Posteroanterior projection | left plain radiograph of the wrist | 16y M | image size 548x914. 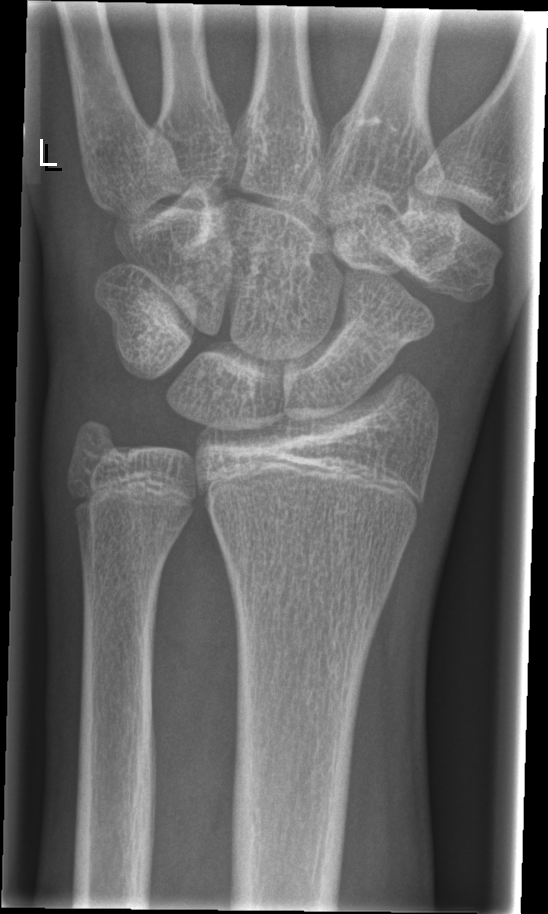

Q: Is there a fracture?
A: No Fx annotated